Lateral view, left wrist XR, 7.6-year-old female, presentation radiograph.
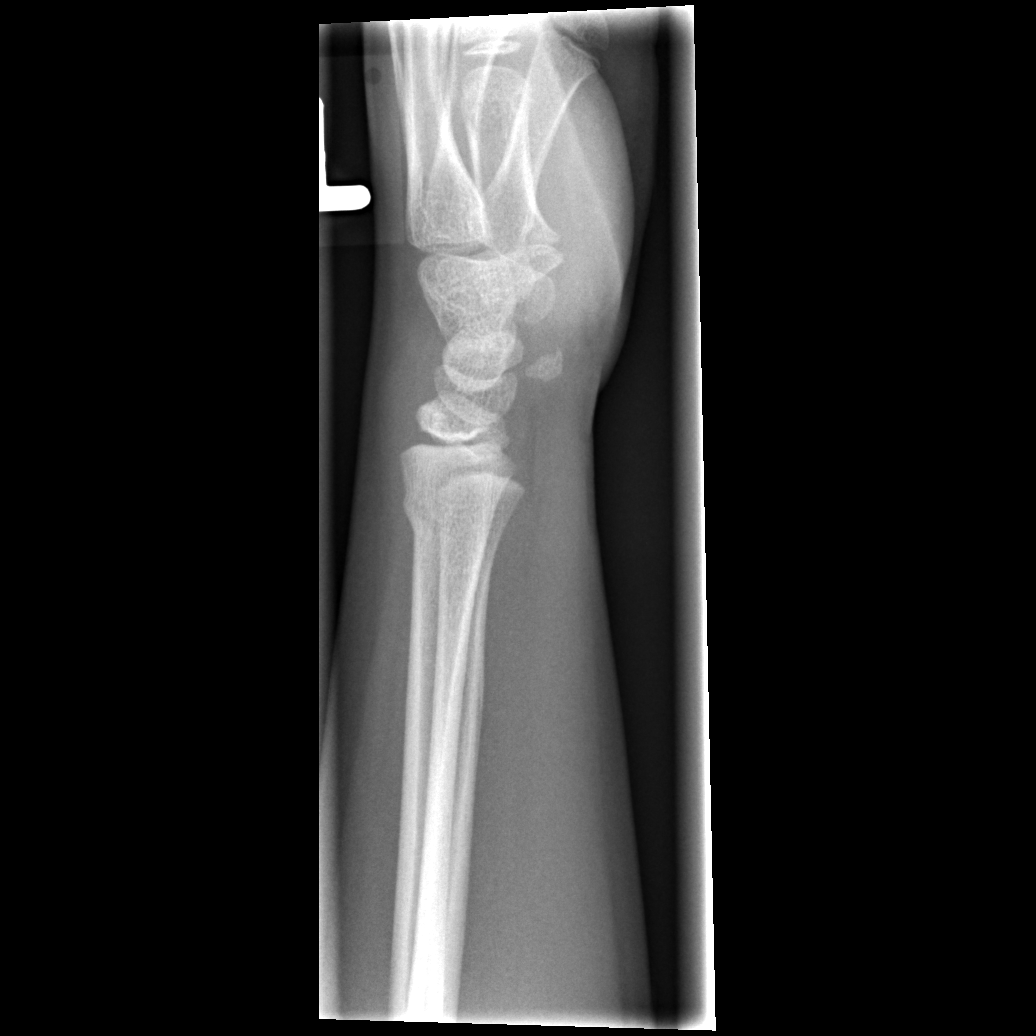
FINDINGS: One fracture at <398,481>-<495,543>.